Lat view | right wrist radiograph | pediatric patient (girl, age 9.3).
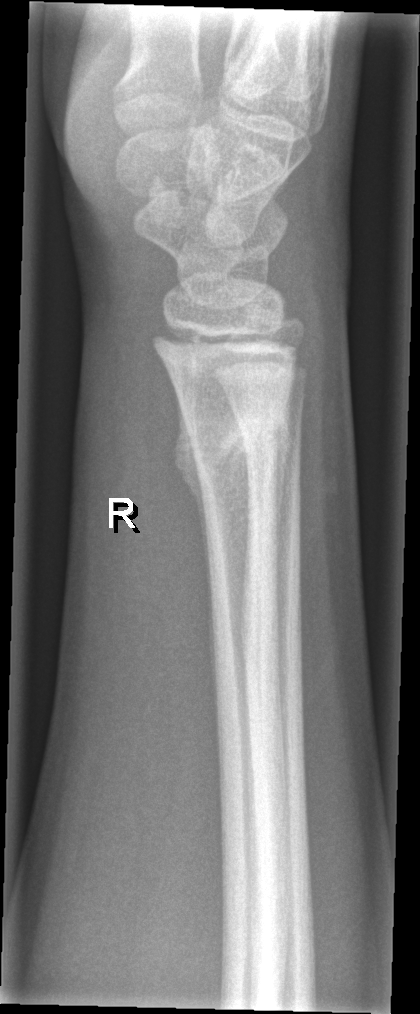

  periostealreaction: [172, 383, 212, 624], [274, 423, 290, 561]
  fracture: 1 @ [183, 404, 293, 478]
  osteopenia: present
  ao: 23r-M/2.1